PA/AP view, Lt pediatric wrist radiograph. 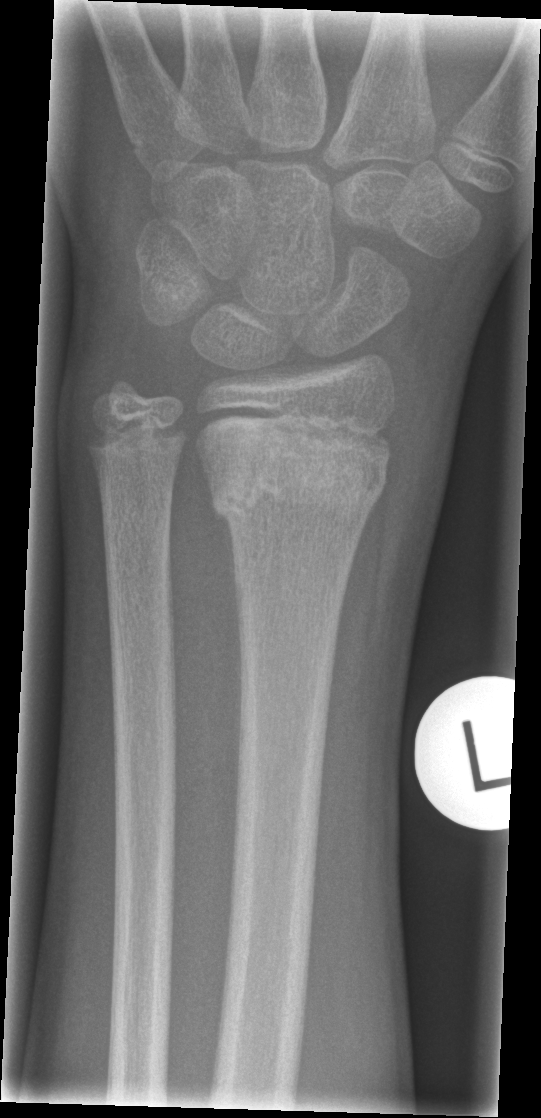 • Bounding boxes in image-pixel xyxy.
• One Fx at (203, 440, 392, 532).
• AO code 23r-M/3.1.